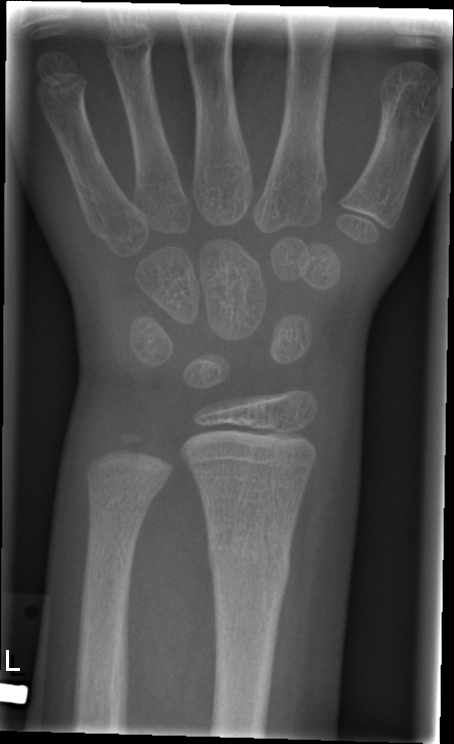 Left wrist radiograph, AP view, acquired on Siemens.
FINDINGS — (coordinates are [x1, y1, x2, y2] in image pixels) Two fractures at 205,533,293,603 | 81,471,168,521.